Lat; left wrist plain film; 12.4-year-old female; image size 481x1032
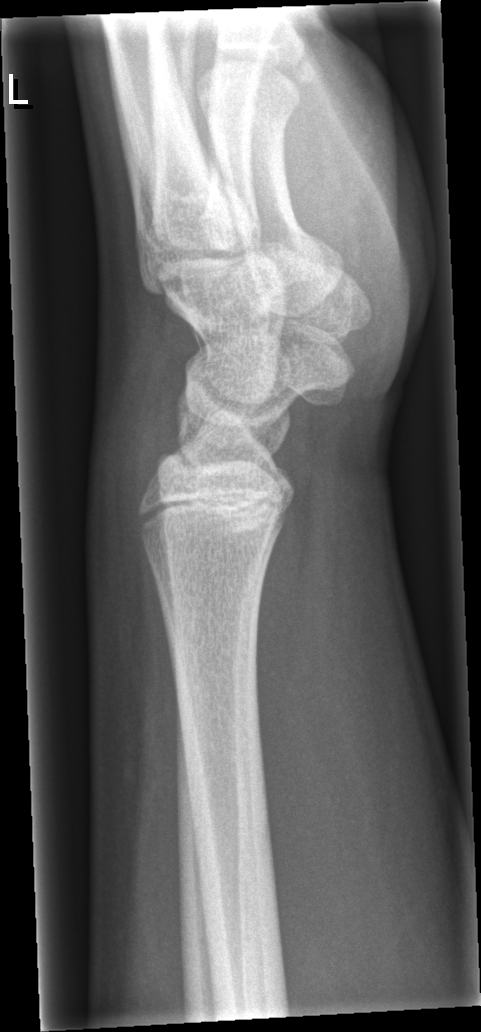
No Fx annotated.